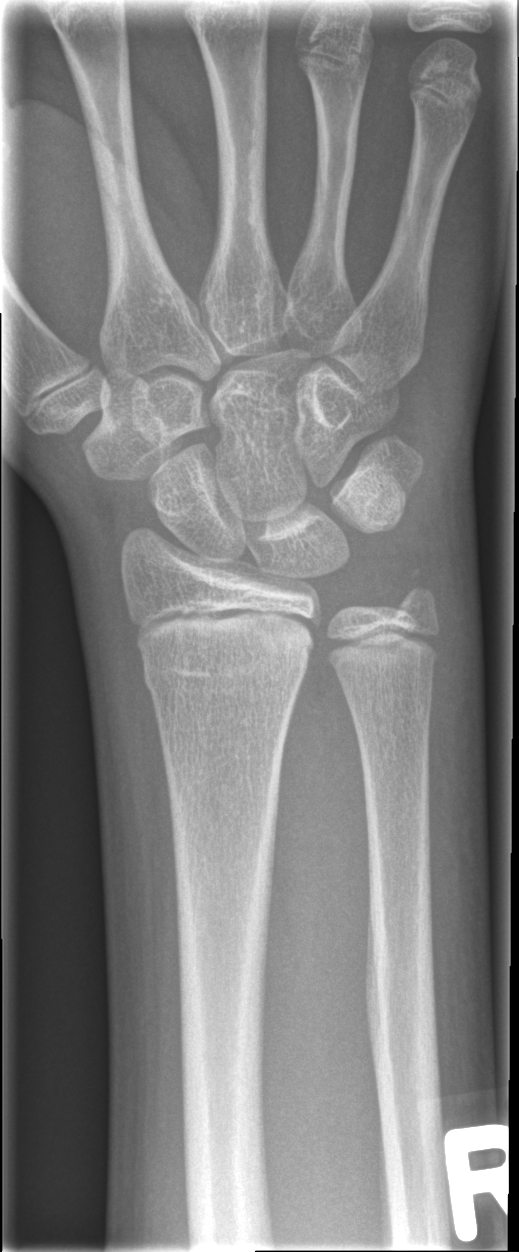
Right wrist plain film, AP, girl, 12.9 yo, initial study, detector: Siemens:
{"fracture": "[x1=141, y1=656, x2=306, y2=701], [x1=374, y1=562, x2=442, y2=631]", "ao": "23r-M/2.1; 23u-E/7"}